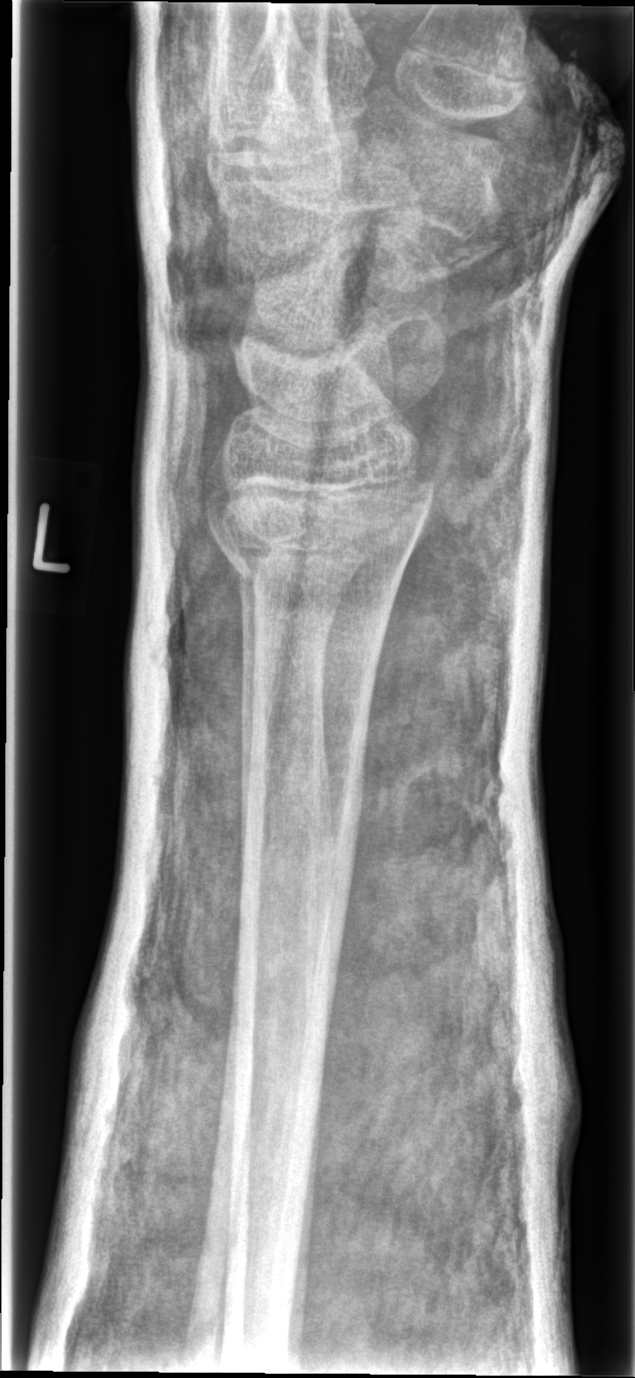 Lateral view | L wrist plain film | pediatric patient (boy, age 14.4) | in cast
bone fracture = 1 @ [193, 464, 438, 595]